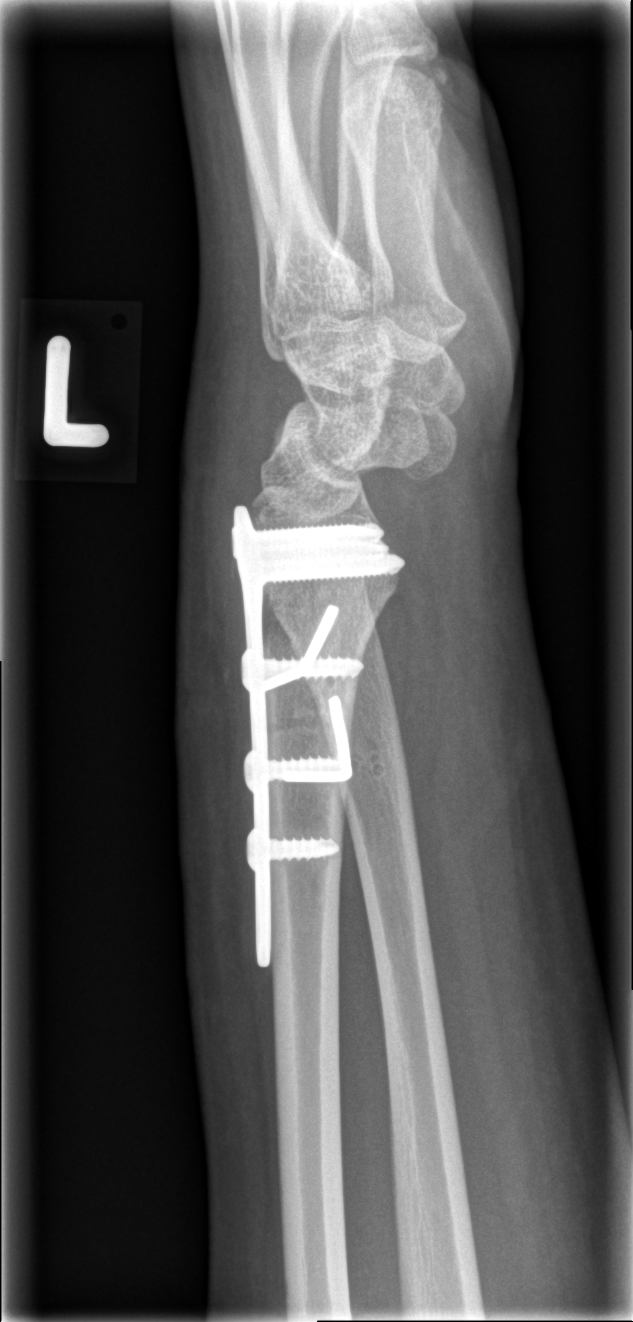

Left wrist XR | lateral projection
* Coordinates are [x1, y1, x2, y2] in image pixels.
* Fracture present, but no bounding box because it is not clearly seen in this view.
* AO/OTA classification: 23r-M/3.1; 23u-E/7.
* One osseous anomaly at [353, 734, 388, 783].
* Metal identified at [221, 506, 403, 971].